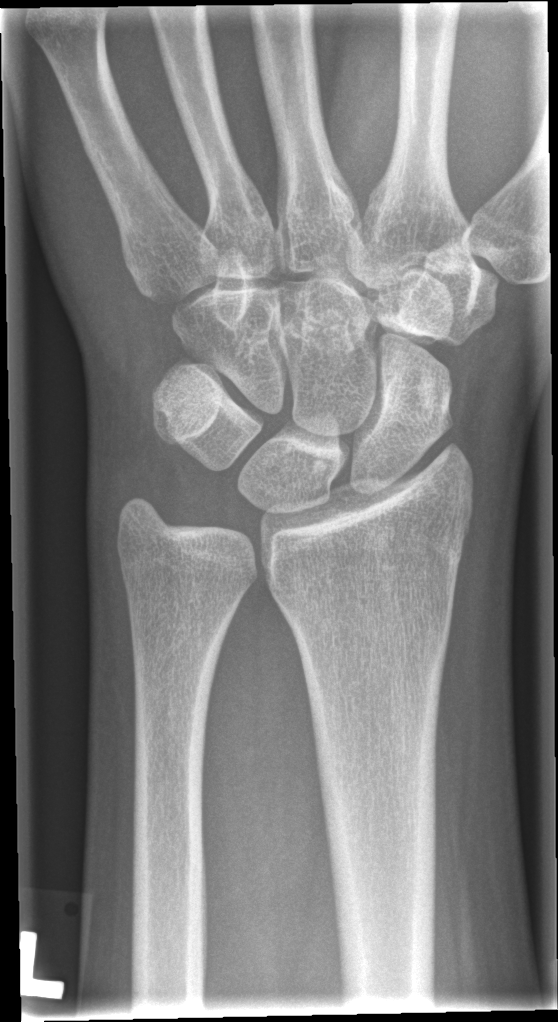

Frontal · left wrist X-ray · image width 80.4 mm · 558 by 1022 pixels
Q: Fracture present?
A: No fracture labeled